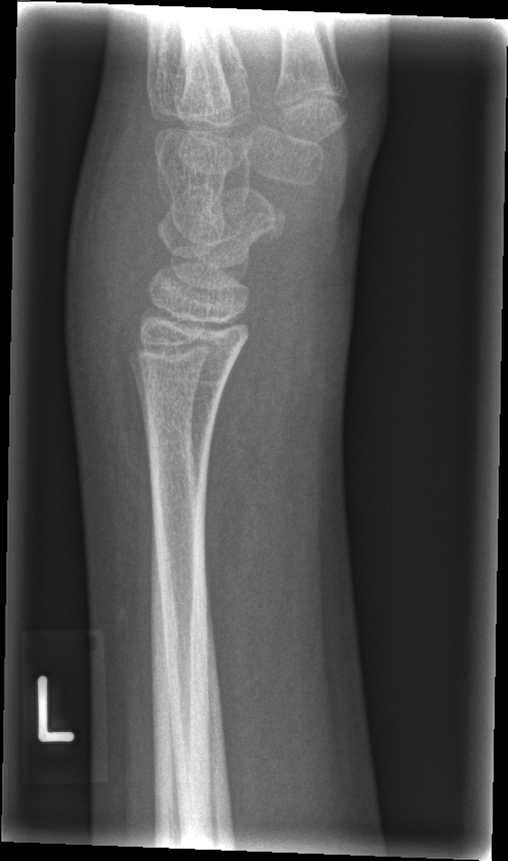
Left wrist XR; lat —
Findings: Fracture: none labeled. Decreased bone density (osteopenia). Two soft tissue abnormality at [x1=226, y1=187, x2=359, y2=472], [x1=61, y1=117, x2=163, y2=406].